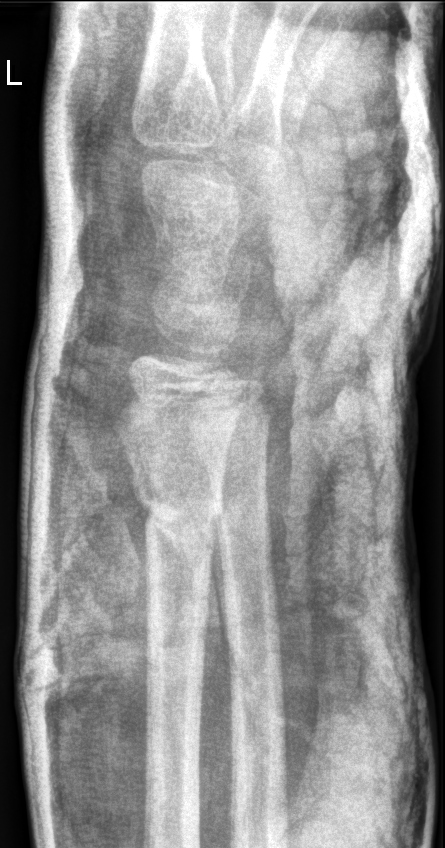

L wrist radiograph; lat view; acquired on Siemens
Fracture = (left=130, top=479, right=224, bottom=541)
AO/OTA = 23r-M/3.1